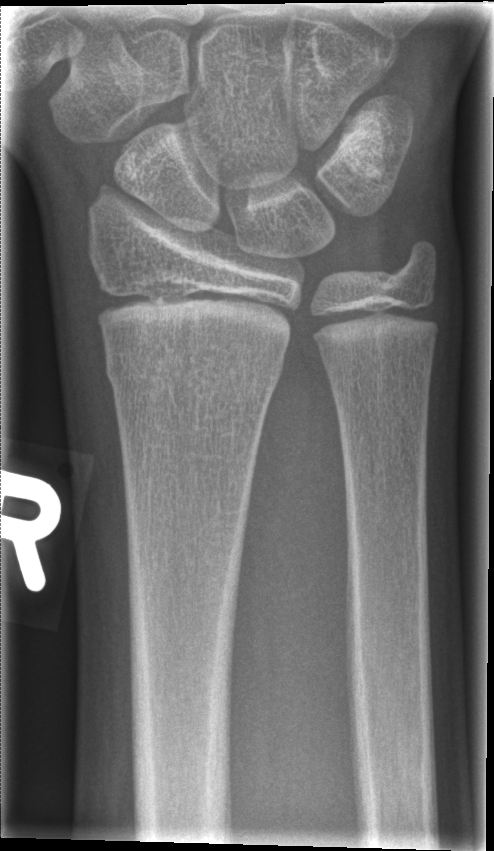

Right wrist pediatric wrist radiograph, AP view, pediatric patient (male, age 12.6):
• One fracture at (98, 349, 287, 405).